Lt wrist radiograph, lat projection, age 11.7 y, girl, 550 by 1106 pixels:

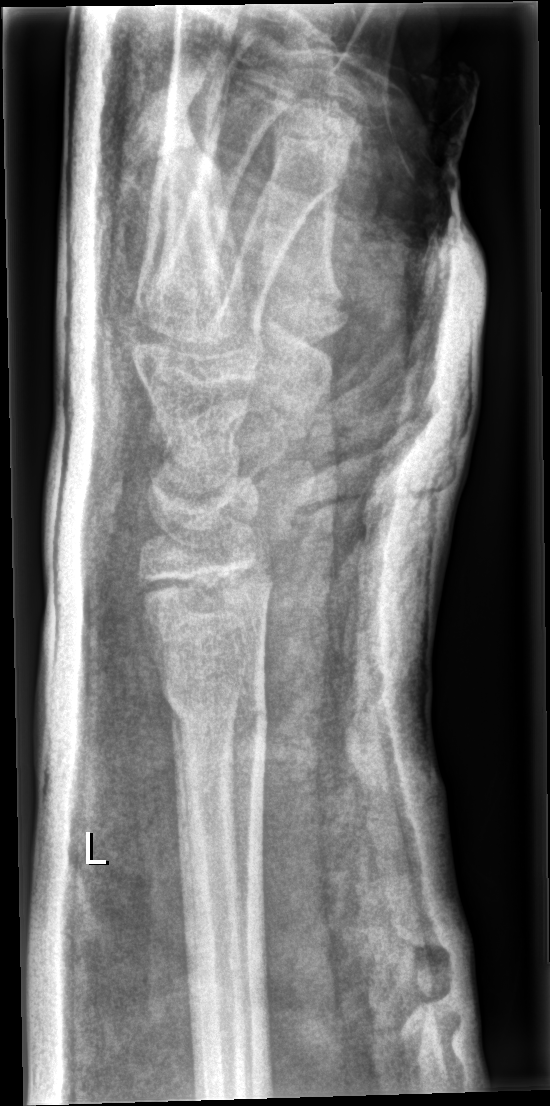
Q: What is the AO/OTA classification?
A: AO code 23r-M/2.1
Q: Locate any fractures.
A: Fx: bbox(161, 679, 273, 735)